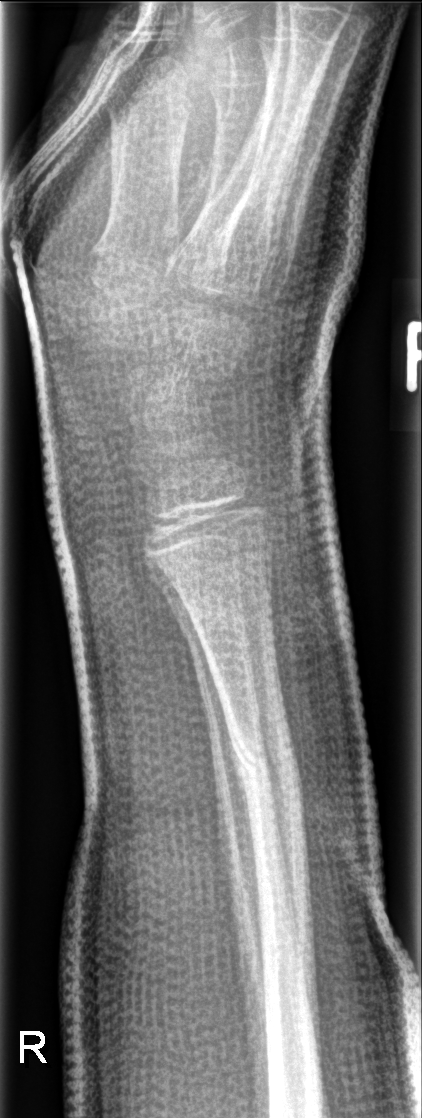 Right plain radiograph of the wrist; lat; imaged through cast; acquired on Siemens; image size 422x1118:
  ao: 22r-D/2.1; 23u-M/2.1
  fracture: [x1=227, y1=726, x2=311, y2=819]